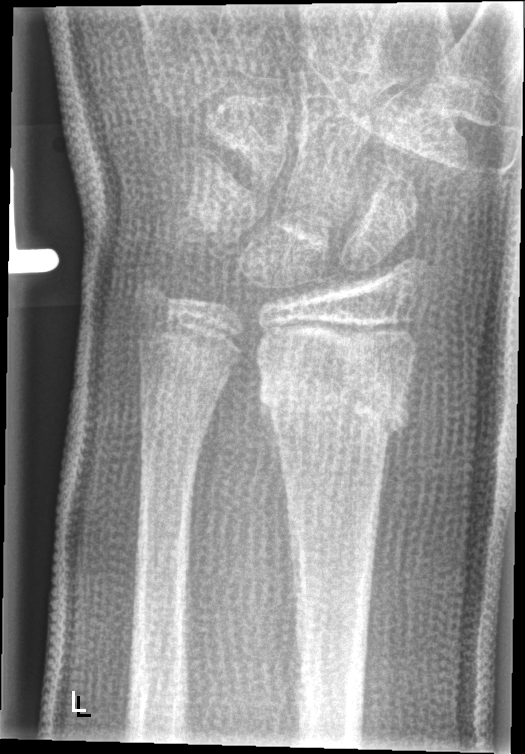

Left wrist radiograph · posteroanterior · pediatric patient (girl, age 11.7) · cast in situ.
Q: AO code?
A: AO/OTA classification: 23-M/2.1
Q: Fracture present?
A: Fx — 256,365,416,440; 133,375,222,442